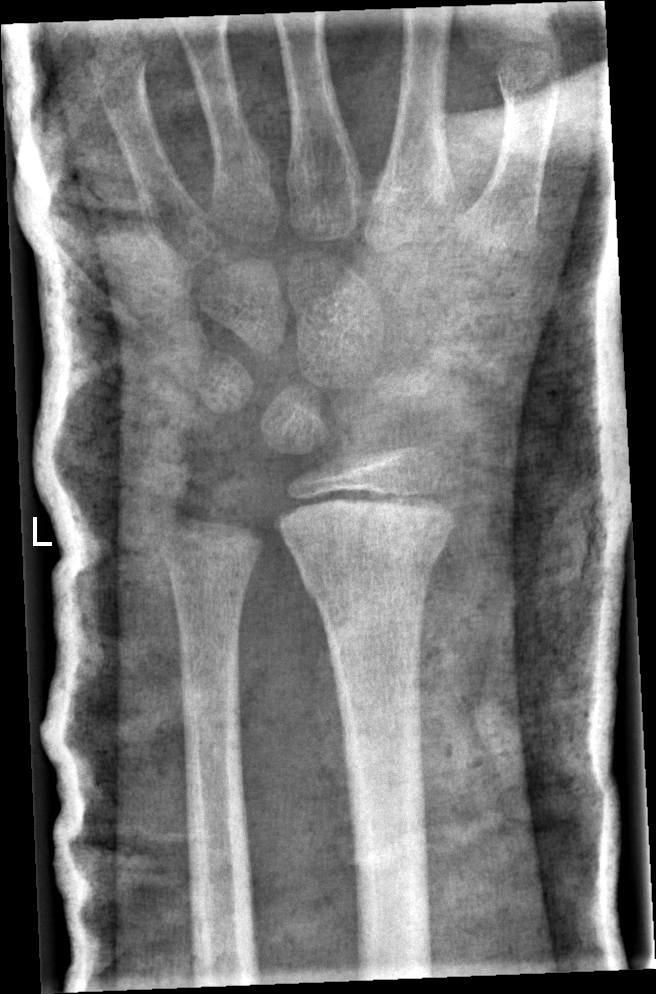 Frontal view, L wrist X-ray, pediatric patient (boy, age 9), acquired on Siemens.
- Fx — [x1=292, y1=516, x2=452, y2=611].